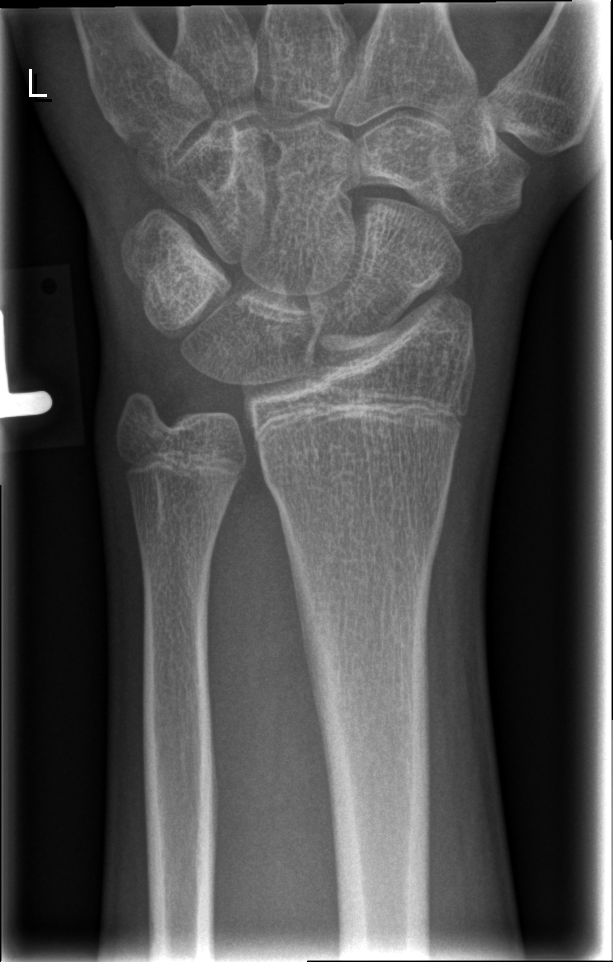

PA/AP view · left wrist XR
FINDINGS: No fracture labeled.